Lt wrist XR, PA/AP view, 15.2-year-old girl.

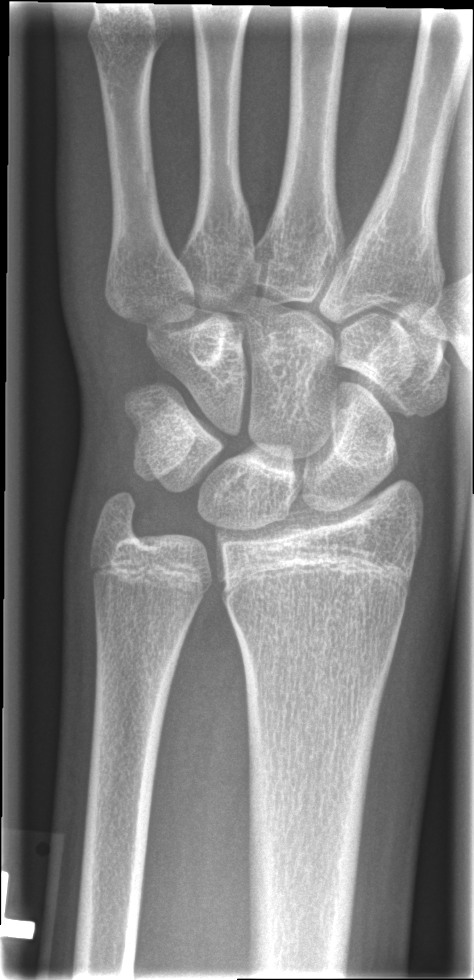

FINDINGS: No fracture bounding box.